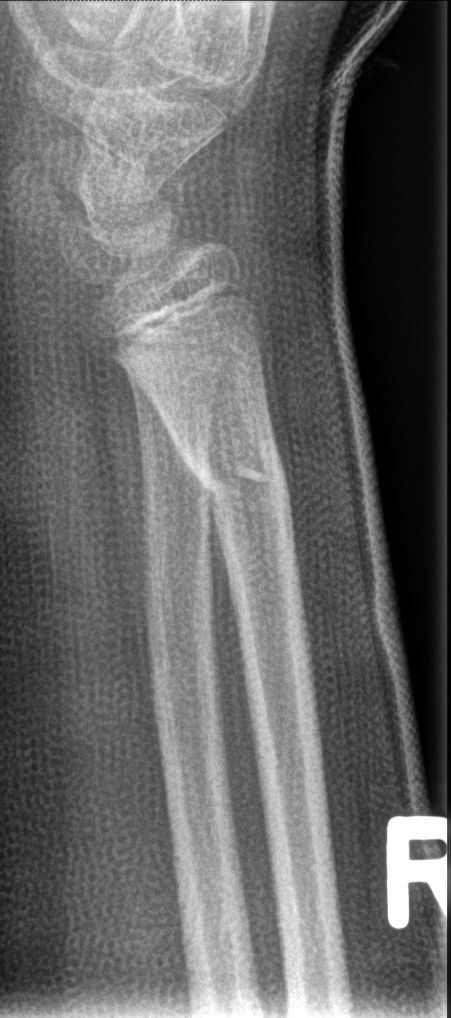 R plain radiograph of the wrist, lateral, pediatric patient (male, age 13.6), acquired on Siemens, image 64.9 mm wide, image size 451x1018.
Findings: One fracture at [x1=179, y1=428, x2=295, y2=531]. Fracture classified AO/OTA 23r-M/2.1.